Lat projection | right wrist pediatric wrist radiograph | girl, 13.4 yo:

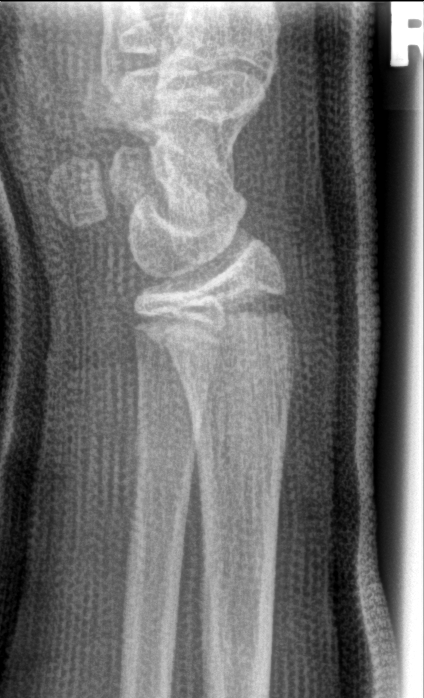 FINDINGS — Bone fracture: <134,282>-<301,364>, <131,411>-<203,473>.